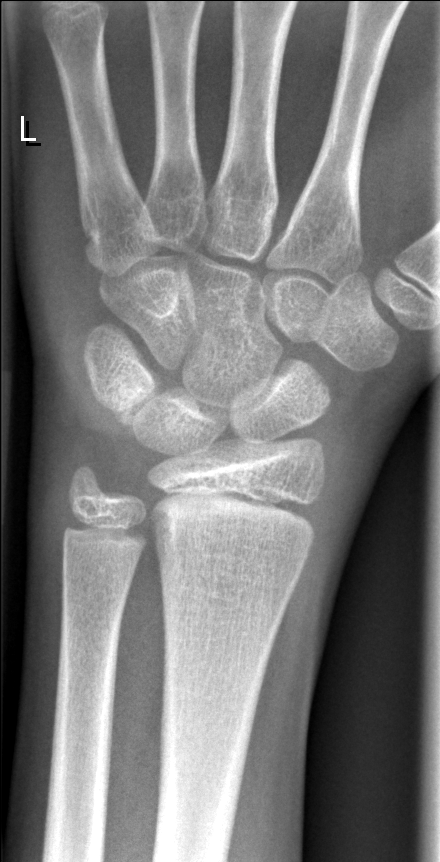

Left wrist radiograph | PA projection | age 8.9 y, female | presentation radiograph.
FINDINGS — No fracture annotation.